Lateral; Lt pediatric wrist radiograph; pediatric patient (female, age 8.1); 574 by 906 pixels.
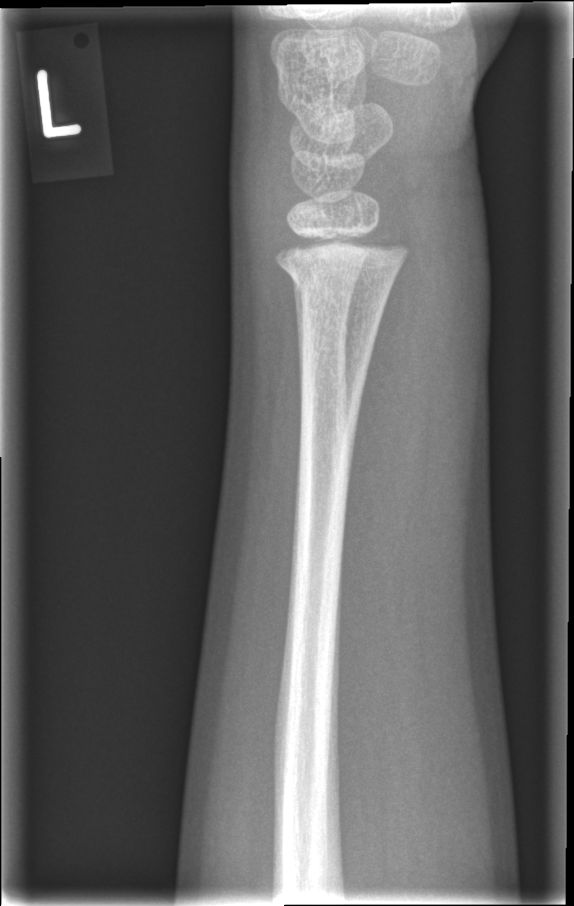 * Pixel coordinates, top-left origin, xyxy.
* Fracture classified AO/OTA 23r-E/2.1.
* Bone fracture identified at (left=270, top=222, right=414, bottom=297).